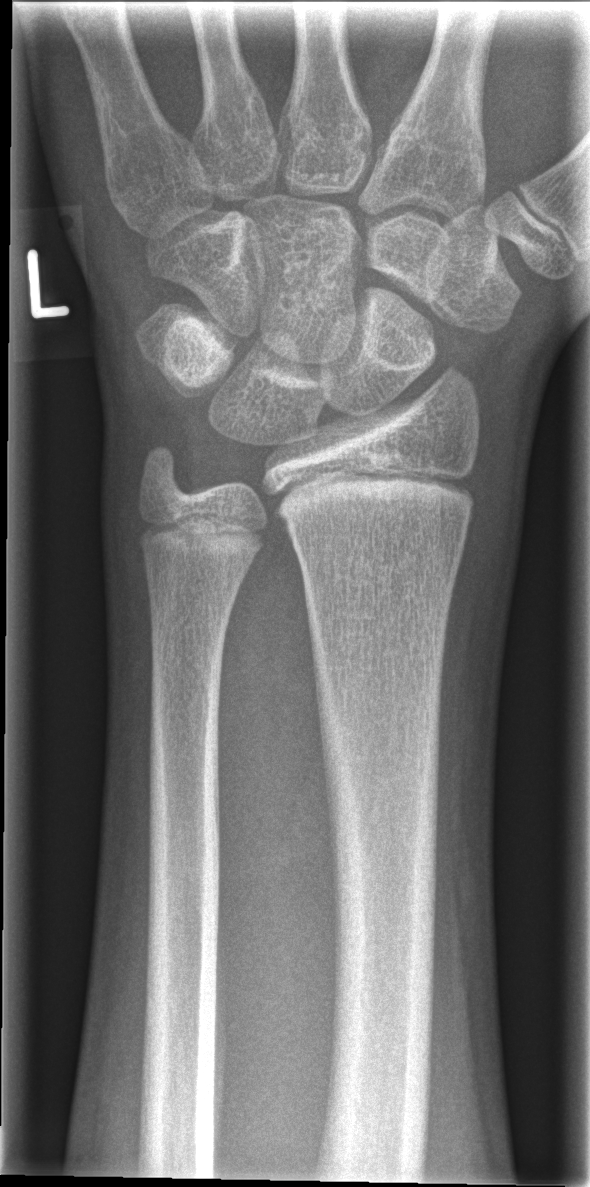
Frontal projection, L wrist X-ray, 13.2-year-old boy:
* No Fx annotated.